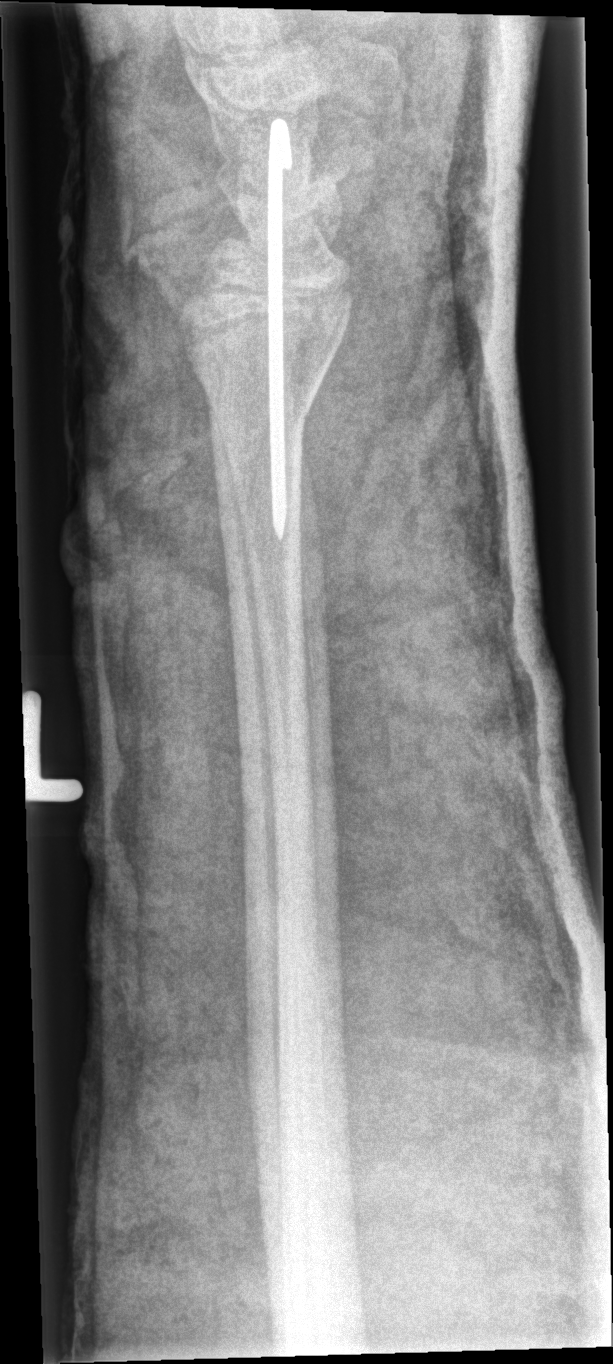

Left wrist plain film | lat projection | 12.3-year-old female
AO/OTA = 23r-E/2.1; 23u-M/2.1
Hardware = 262 120 297 529
Fracture = 1 @ 190 349 334 439